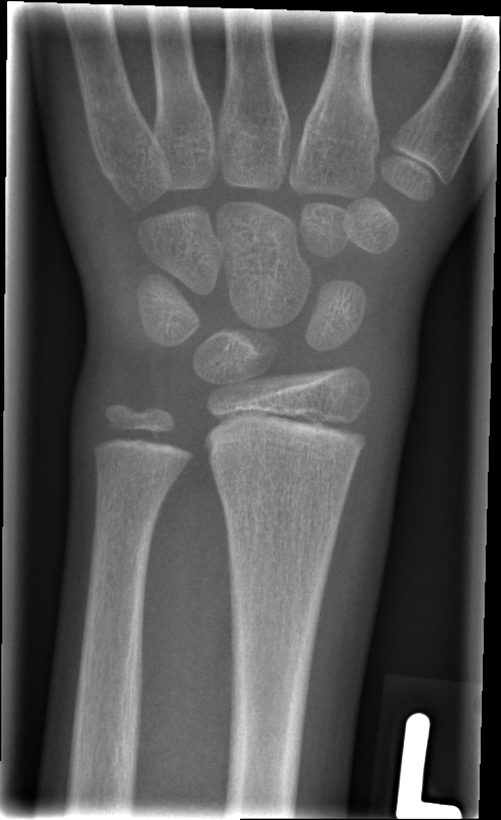
Left wrist XR; PA/AP view.
Fx present but not clearly seen in this view.
Fracture classified AO/OTA 23r-M/2.1.